Right wrist radiograph; lateral view; image width 65.5 mm; 455x760:
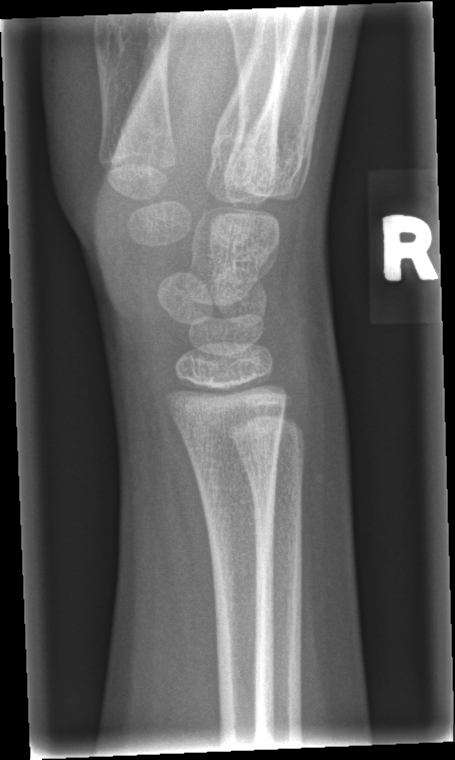 Q: Any fracture seen?
A: No fracture labeled